L wrist XR, posteroanterior, age 7.5 y, male, detector: Siemens:

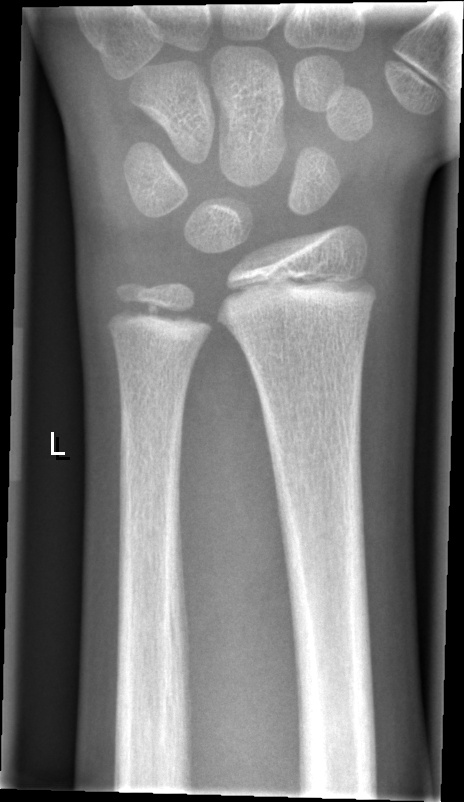
fracture = none labeled